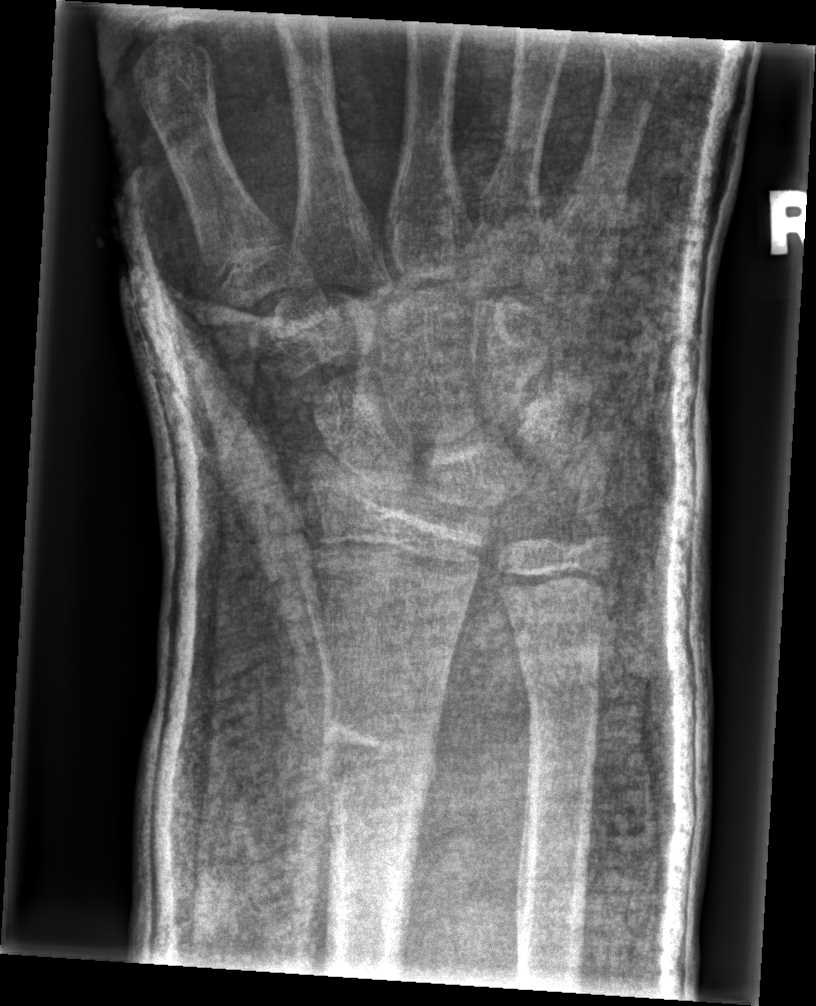 Right wrist radiograph; frontal view; age 12.6 y, boy —
• Fracture classified AO/OTA 23-M/2.1.
• Fx — (317, 709, 441, 784) (522, 668, 604, 742).